Lt pediatric wrist radiograph, lat projection, 11.7-year-old girl, follow-up, in cast:
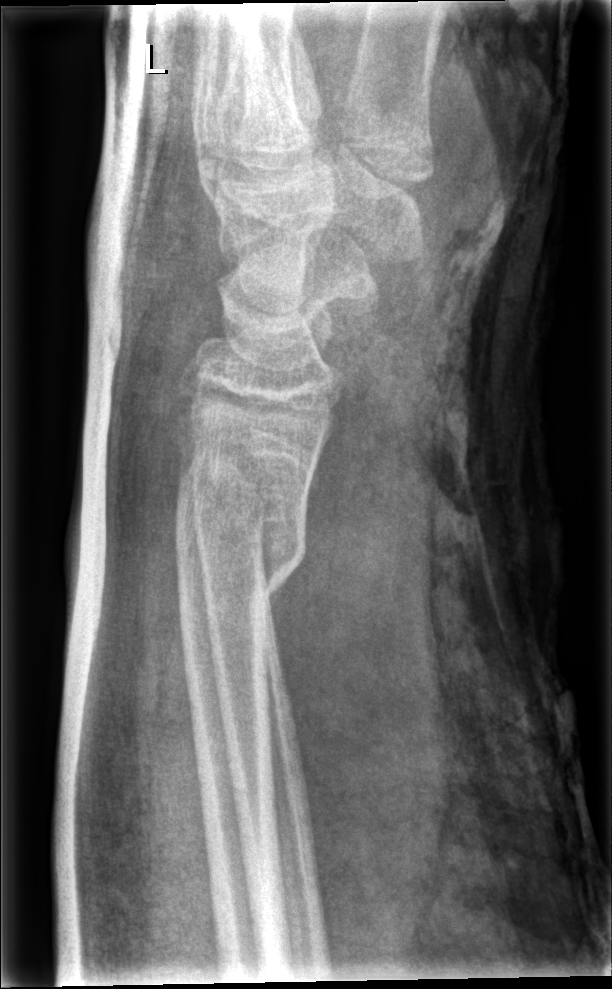 AO code 23r-M/2.1; 23u-E/2.1. One bone fracture at bbox(166, 467, 314, 620).